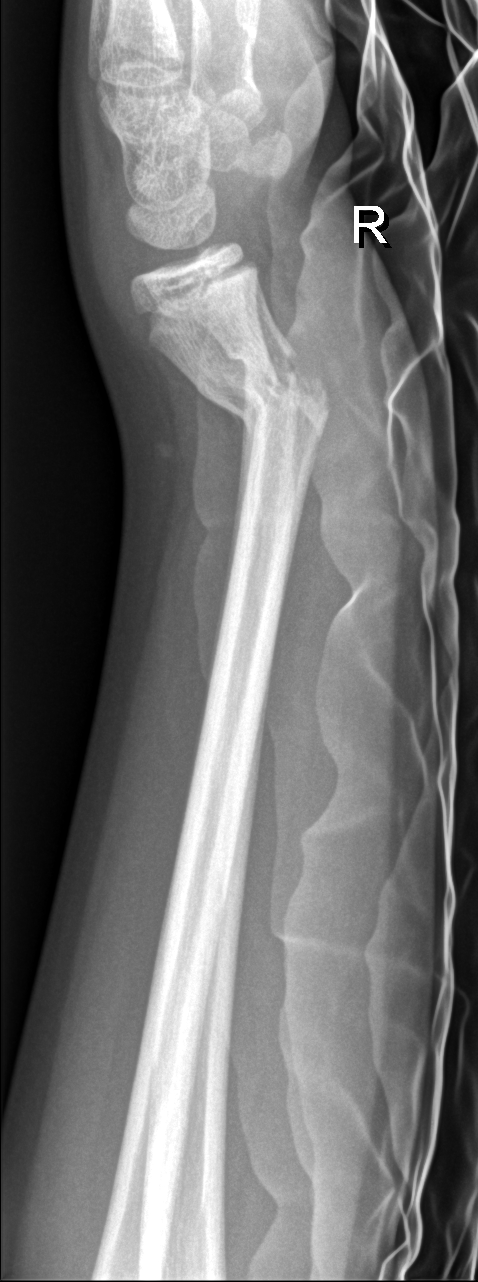 Lat · right wrist plain radiograph of the wrist · female, 9.6 yo · 68.8 mm image width · 478 by 1282 pixels —
One Fx at bbox(208, 334, 333, 443).